Right wrist plain film | lateral projection | 604x964.
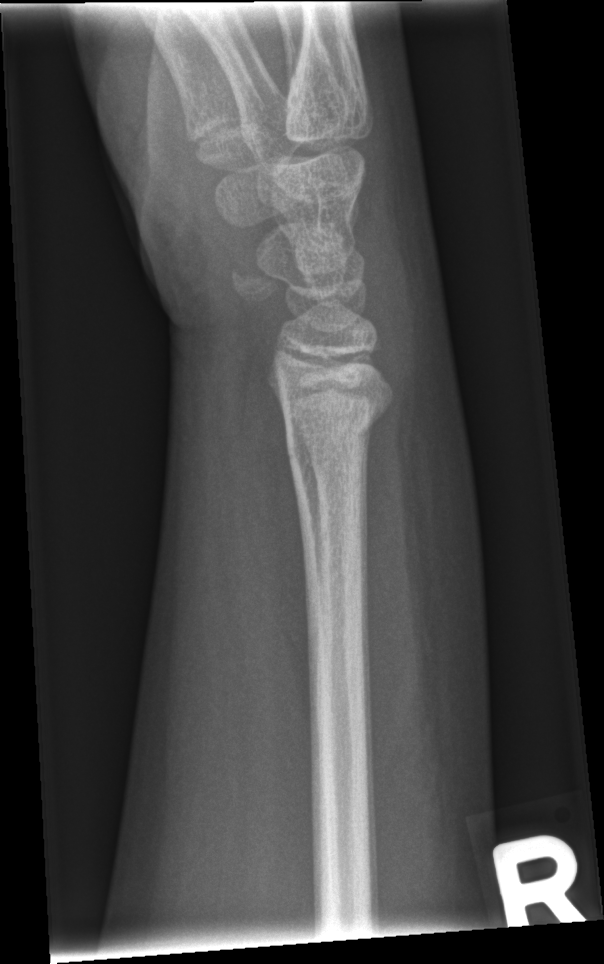

Findings: Fracture — bbox(285, 395, 394, 467). One pronator sign at bbox(229, 350, 317, 700). Fracture classified AO/OTA 23r-M/3.1.